Right plain radiograph of the wrist; lateral; acquired on Siemens.
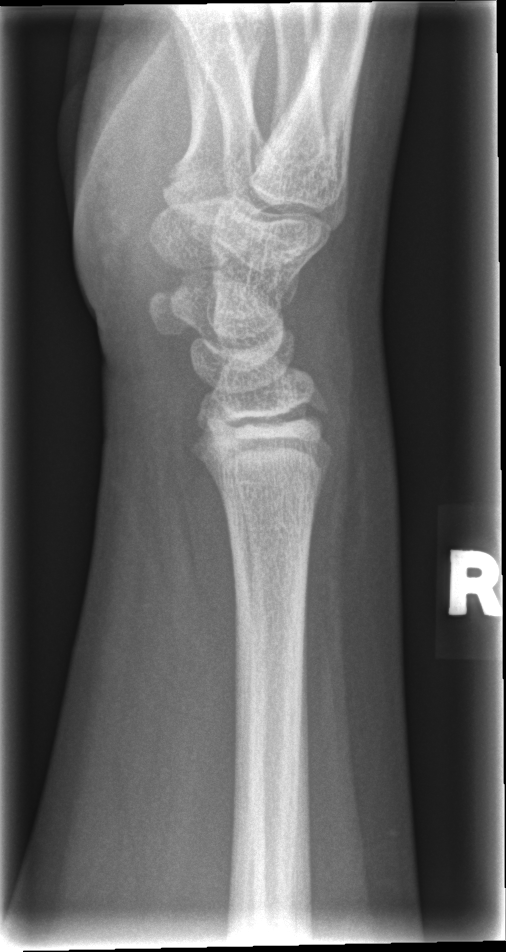
bone fracture: none labeled